Left wrist XR · lat · 67.8 mm image width — 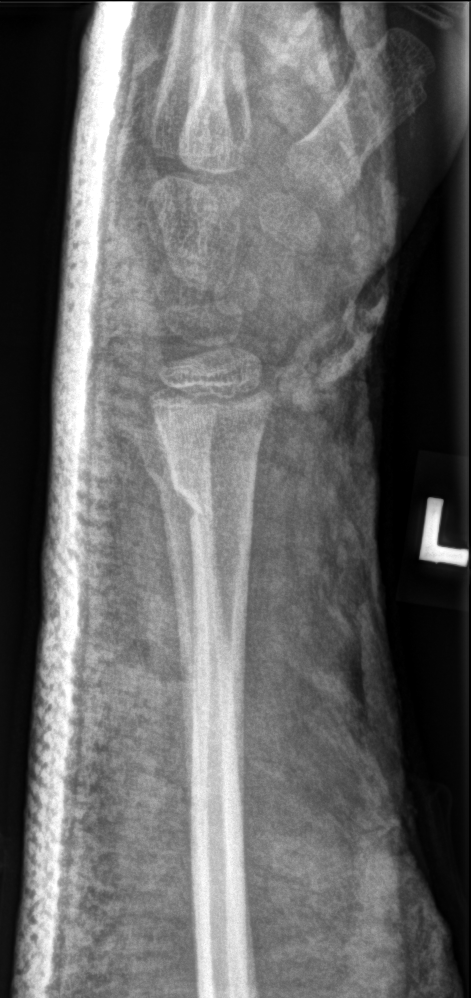 (bounding boxes in image-pixel xyxy)
AO classification = 23-M/2.1
Fracture = 2 @ (165, 454, 258, 545) (142, 454, 214, 505)